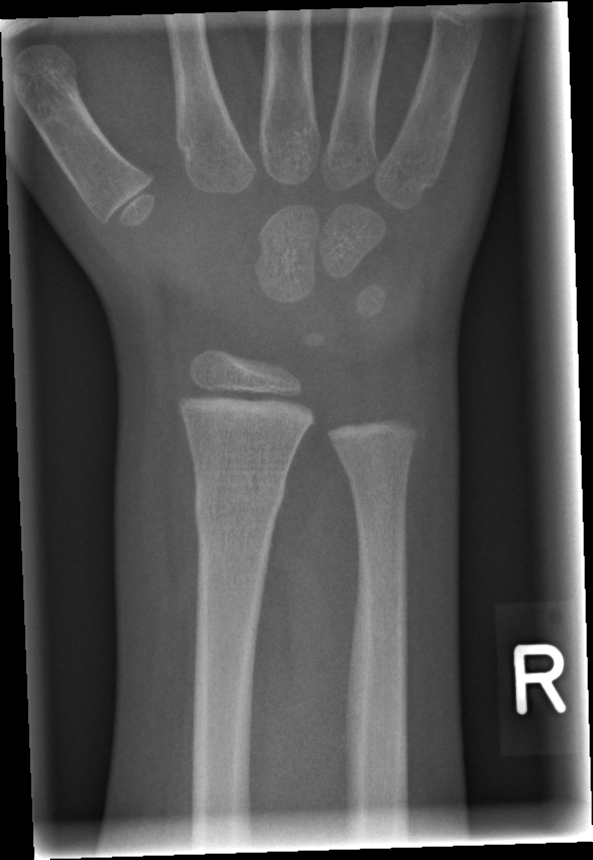
Posteroanterior, right wrist XR, 593 by 860 pixels —
AO/OTA classification: 23r-M/2.1. Bone fracture — [x1=191, y1=474, x2=288, y2=534].